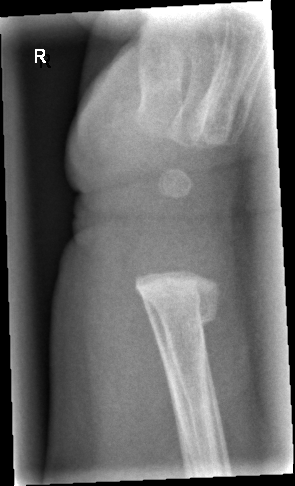
Rt wrist XR; lat view; initial study:
FINDINGS — (bounding boxes in image-pixel xyxy) Fracture — bbox(147, 275, 224, 342).